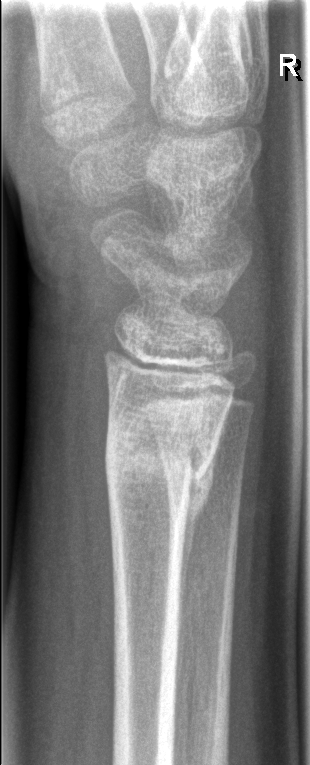

Lateral | right pediatric wrist radiograph | image 44.6 mm wide —
(coordinates are [x1, y1, x2, y2] in image pixels)
periosteal thickening: 1 @ (left=178, top=426, right=223, bottom=633)
Fx: (left=102, top=422, right=222, bottom=505)
osteopenia: present